Lateral projection, left plain radiograph of the wrist, subsequent exam, 64.7 mm image width.

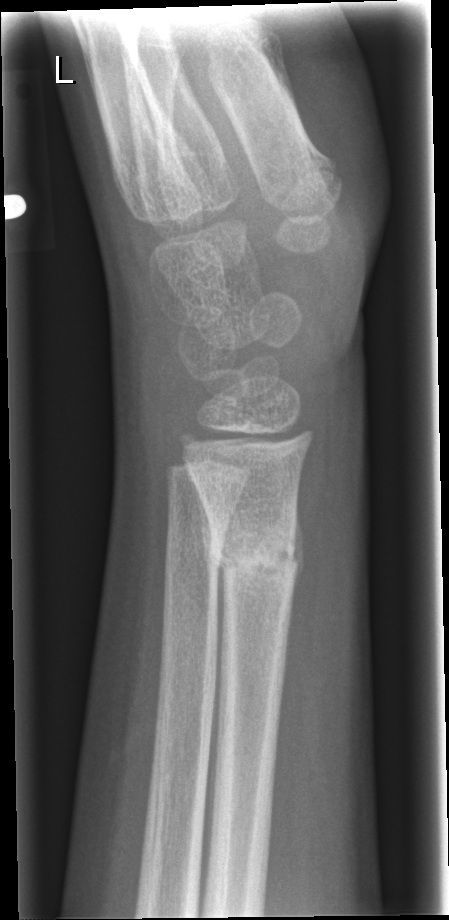
(bounding boxes in image-pixel xyxy)
Q: What is the AO/OTA classification?
A: AO code 23r-M/3.1; 23u-M/2.1
Q: Locate any periosteal reaction.
A: Periosteal thickening — (289, 502, 306, 613)
Q: Fracture present?
A: Fx: (199, 504, 306, 577), (162, 528, 230, 573)